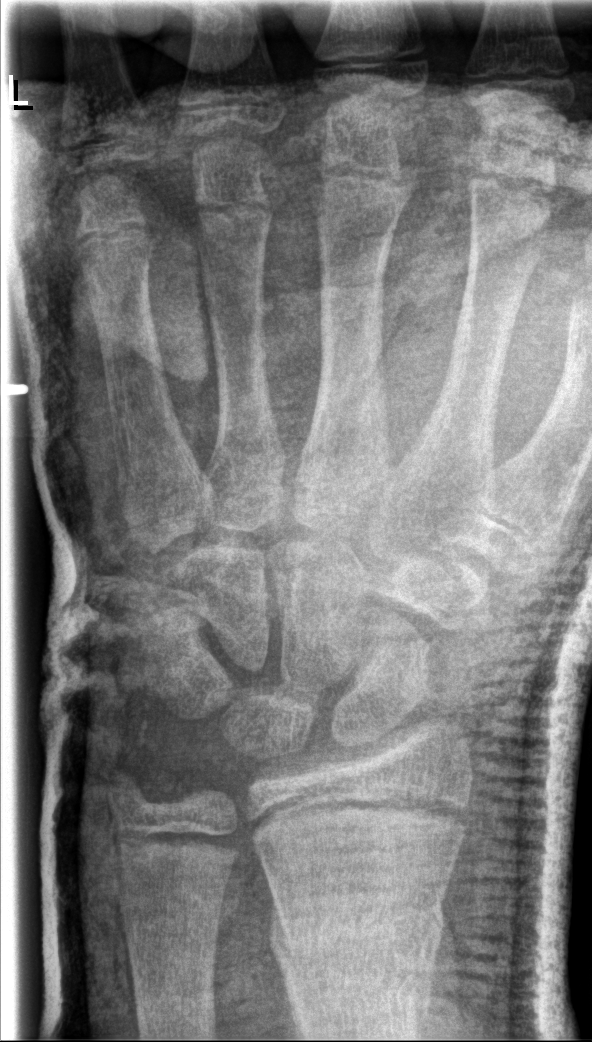

AP, left wrist plain film, 14.2-year-old boy, in cast, image width 85.2 mm
* One fracture at 268 878 448 1028.